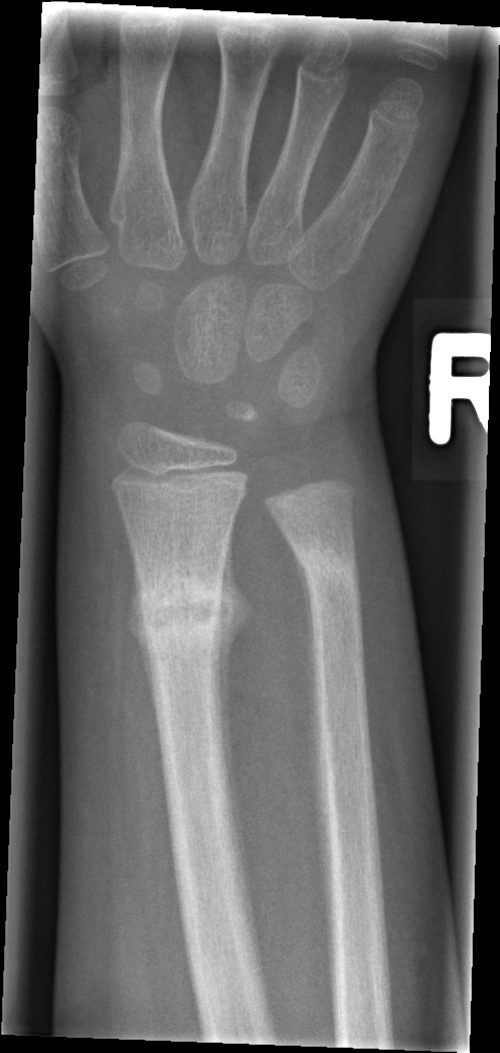

PA view, right pediatric wrist radiograph —
Periosteal reaction: bbox(214, 521, 256, 932) bbox(287, 540, 332, 920) bbox(127, 551, 159, 725)
Fracture: bbox(132, 566, 241, 668); bbox(286, 536, 364, 590)